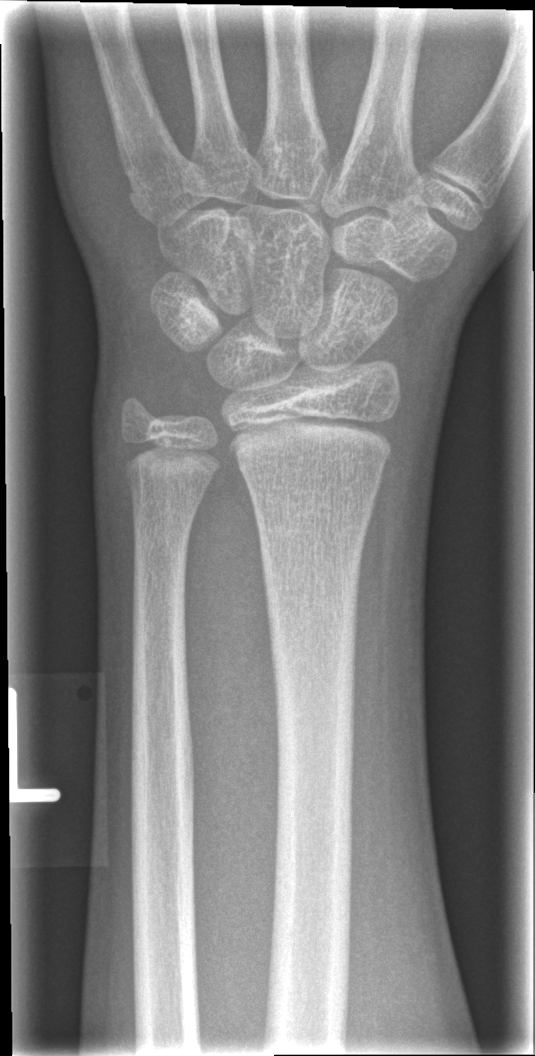
Left wrist pediatric wrist radiograph, frontal, acquired on Siemens, 535 by 1056 pixels
FINDINGS: Fracture: none labeled.